Lt wrist radiograph; lat view; follow-up study —
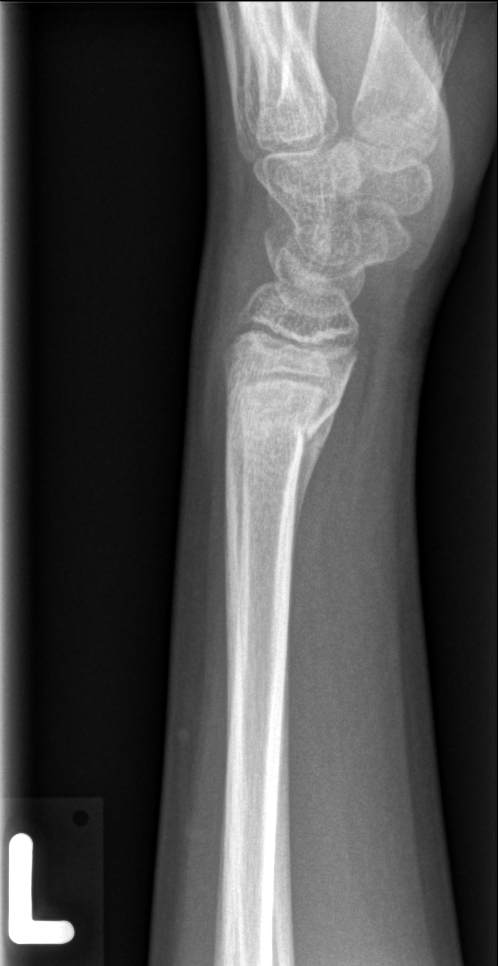 Bone fracture: [x1=222, y1=383, x2=344, y2=460]. Periosteal thickening — [x1=287, y1=403, x2=339, y2=573].